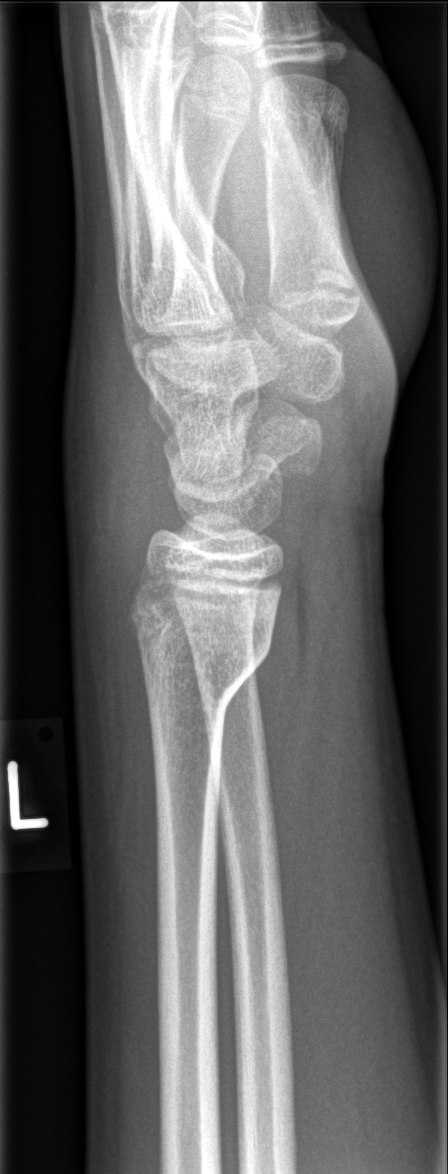
Lateral projection, left wrist XR, 14.4-year-old boy —
- Coordinates are [x1, y1, x2, y2] in image pixels.
- Fracture classified AO/OTA 23r-M/2.1.
- One soft tissue abnormality at 61,339,174,626.
- Bone fracture — 130,599,277,733.